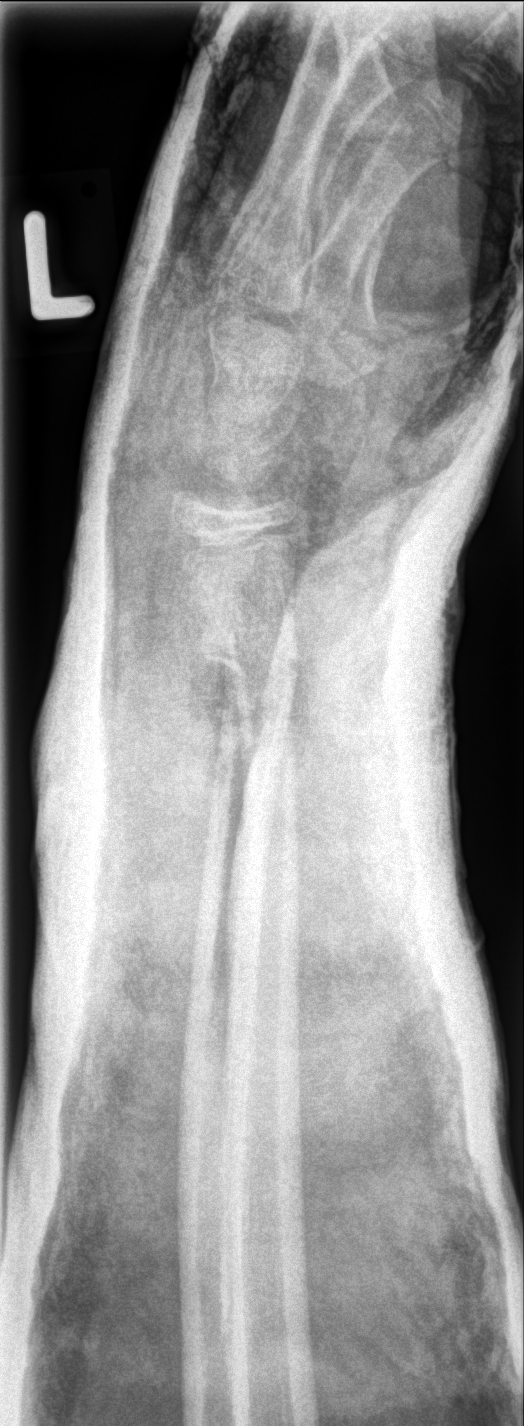 Lat projection; L wrist plain film; acquired on Siemens; 75.5 mm image width.
{"_coords": "pixel coordinates, top-left origin, xyxy", "fracture": "190 622 306 740", "ao": "23r-M/3.1; 23u-M/2.1"}